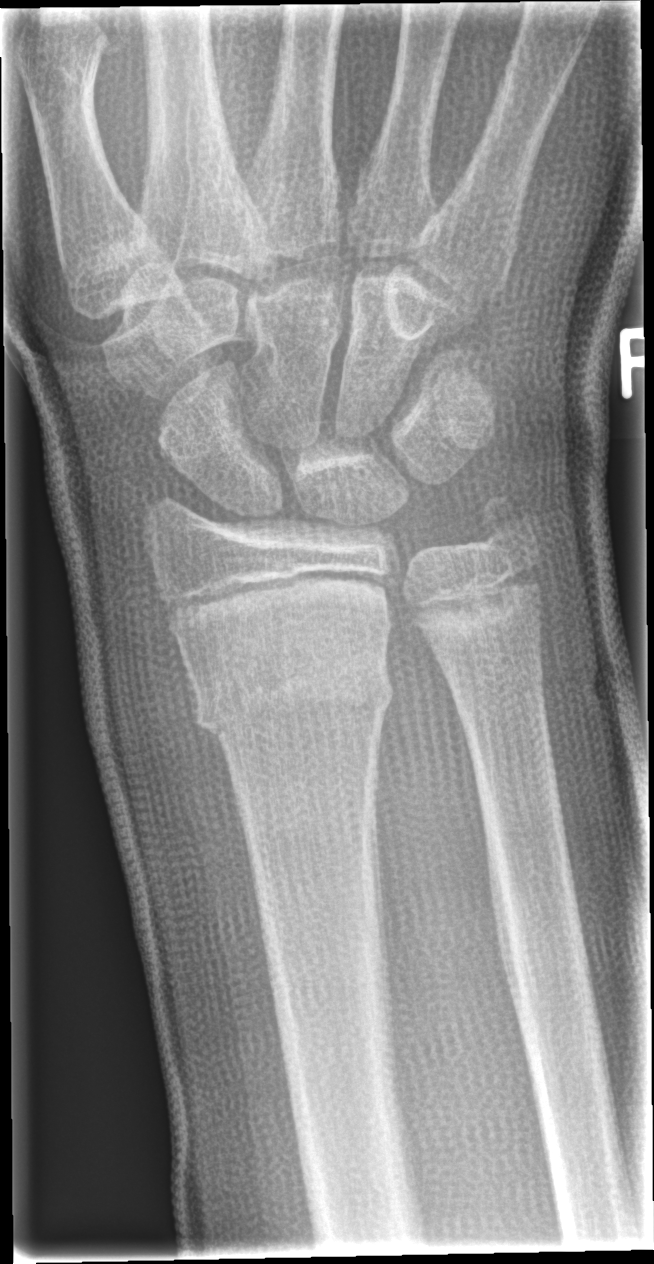 Right wrist radiograph · PA/AP · follow-up:
Bone fracture = 2 @ [x1=187, y1=630, x2=397, y2=752]; [x1=472, y1=489, x2=546, y2=562]
AO code = 23r-M/2.1; 23u-E/7